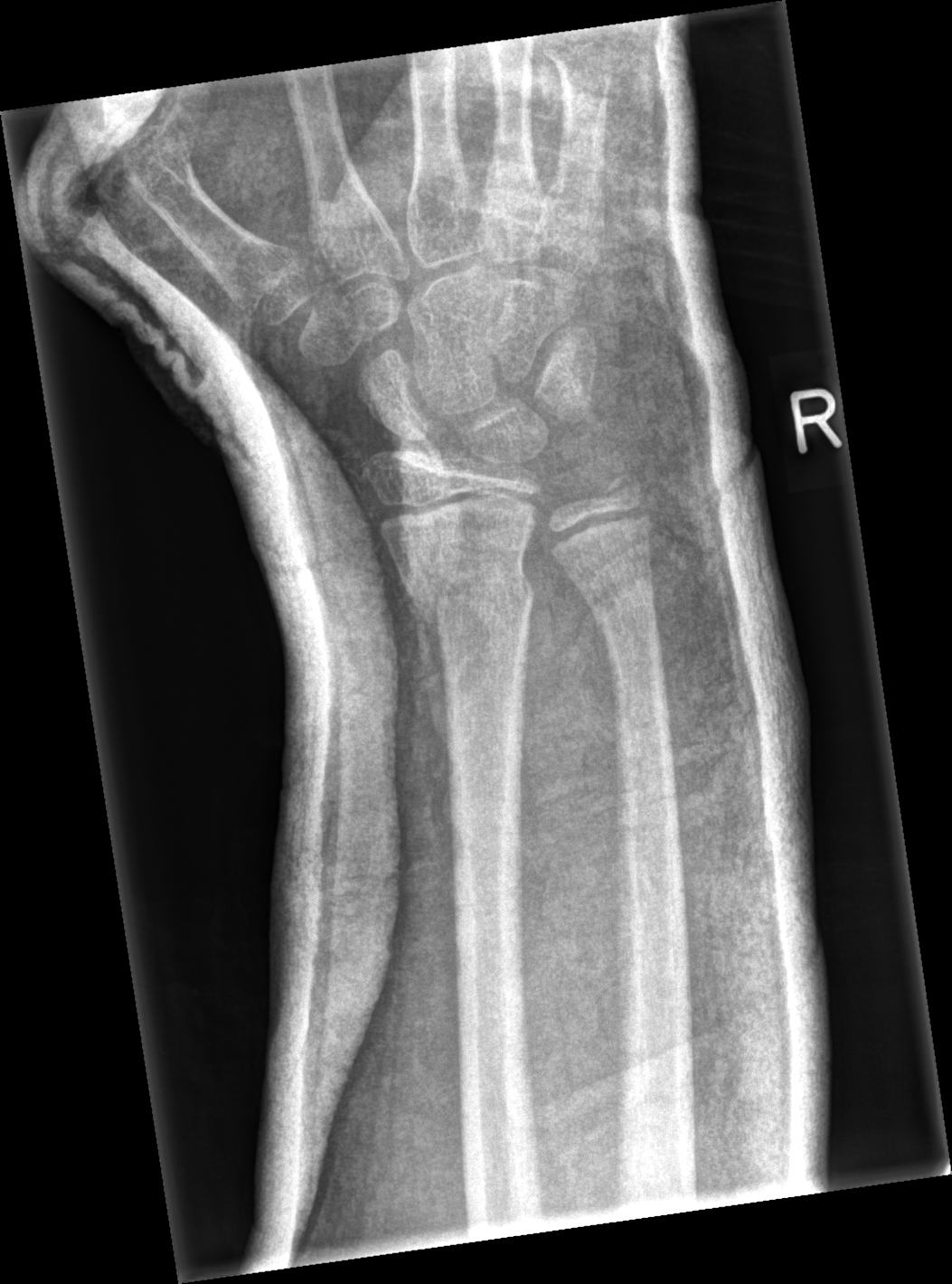
Posteroanterior projection · right pediatric wrist radiograph · 10.8y M · cast present · acquired on Siemens:
Fx identified at <395,560>-<538,632> <581,562>-<660,630> <591,463>-<650,515>.